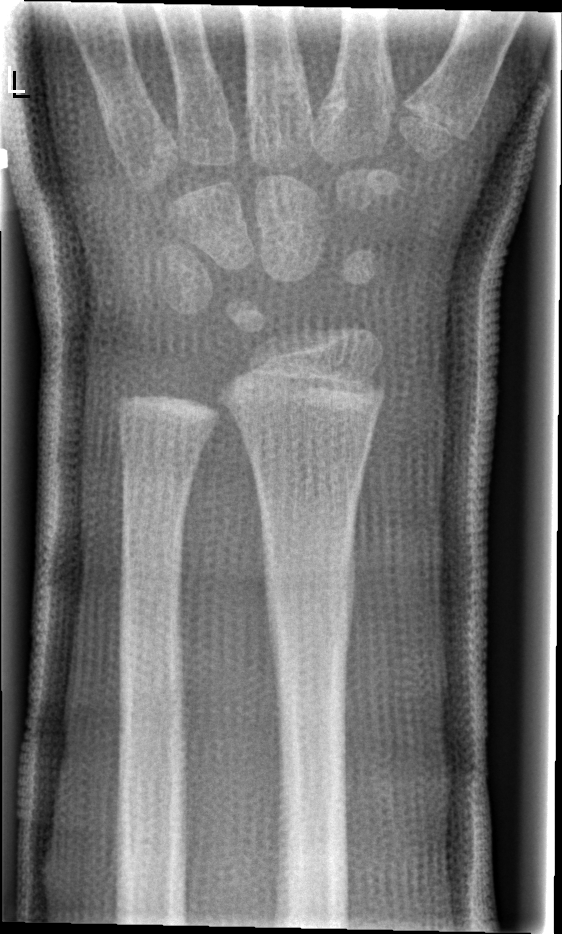
PA, left wrist pediatric wrist radiograph, age 7 y, boy.
• Fracture — 258 519 361 675.
• AO/OTA classification: 22r-D/1.1.